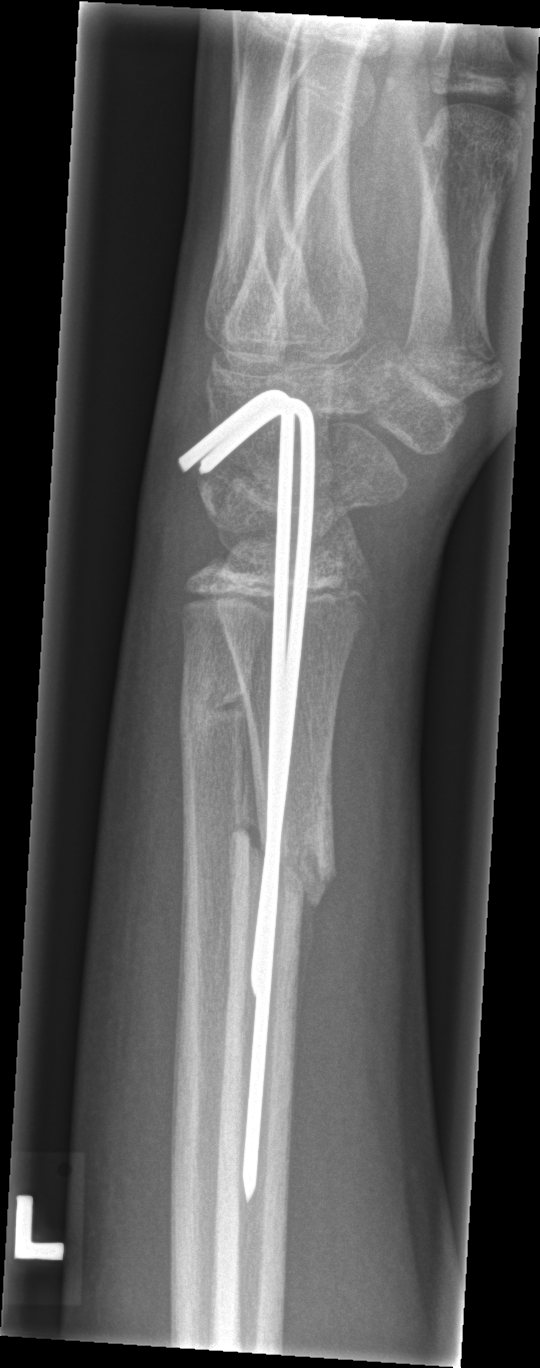 Lat projection · Lt plain radiograph of the wrist · acquired on Siemens.
(pixel coordinates, top-left origin, xyxy)
AO code = 22r-D/5.1; 23u-M/2.1
Fx = 2 @ [225, 821, 339, 914], [174, 664, 252, 750]
Hardware = 1 @ [176, 387, 311, 1204]